Frontal projection | right wrist X-ray | follow-up study —

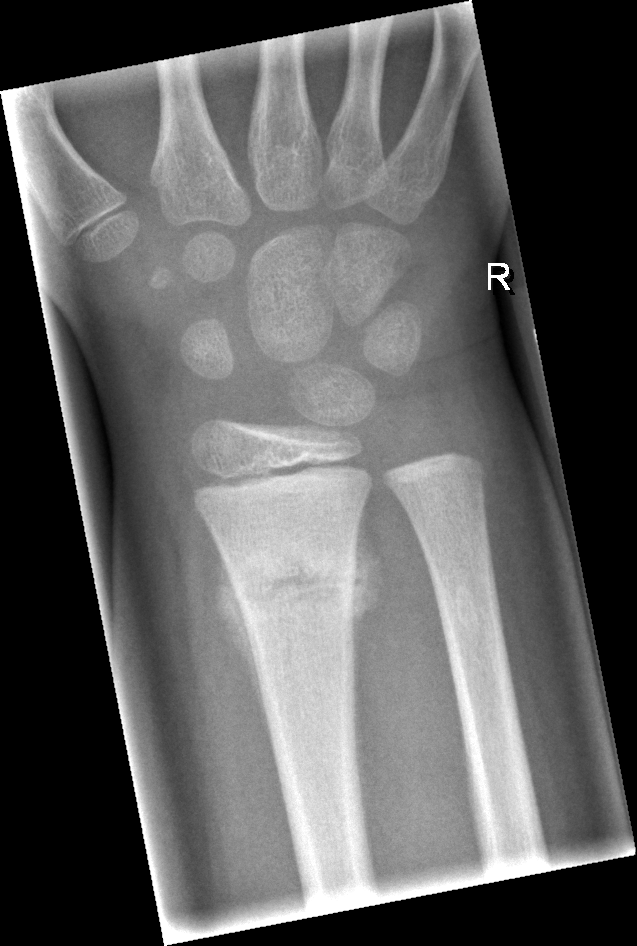

Pixel coordinates, top-left origin, xyxy. One fracture at <223,539>-<364,635>. Periosteal thickening — <206,523>-<286,805>; <350,502>-<386,713>. Osteopenia. AO code 23r-M/3.1.